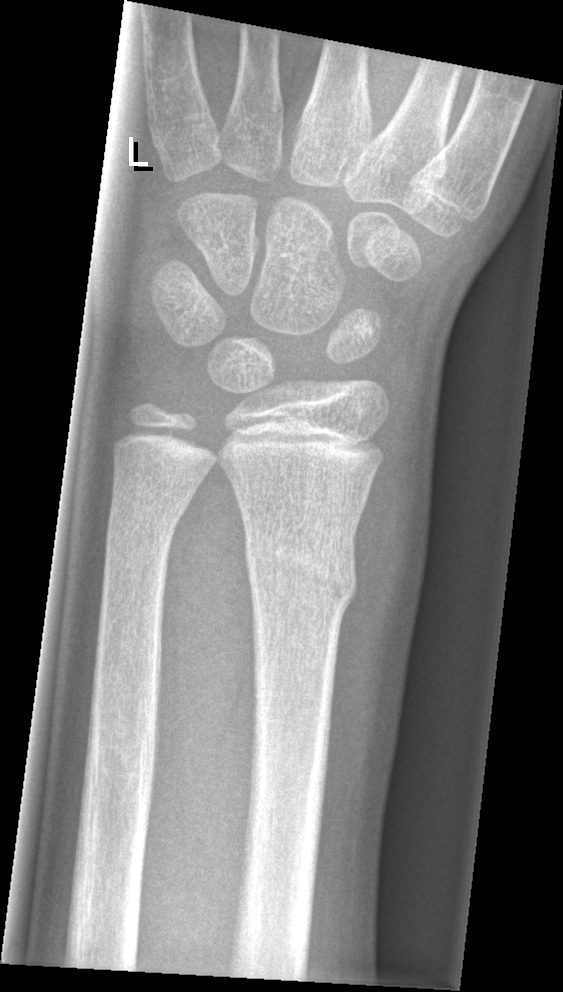
Posteroanterior; L wrist plain film; 563 by 992 pixels —
FINDINGS — (coordinates are [x1, y1, x2, y2] in image pixels) Two bone fractures at [x1=241, y1=520, x2=359, y2=620] [x1=104, y1=497, x2=186, y2=544]. AO/OTA classification: 23-M/2.1.